L plain radiograph of the wrist; lateral; age 10.1 y, male; index exam; Siemens; 628 x 922 px. 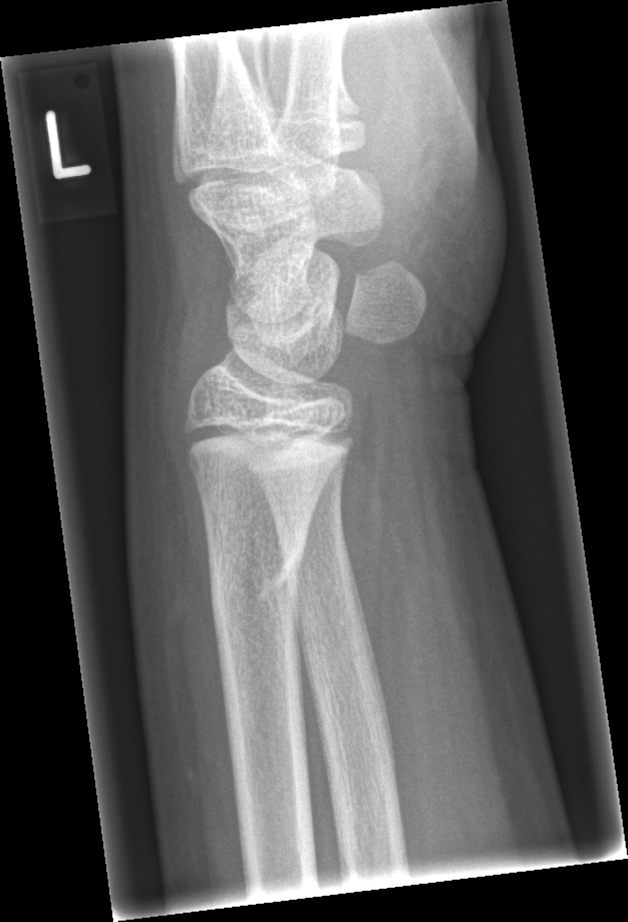

(pixel coordinates, top-left origin, xyxy)
AO code: 23r-M/2.1
bone fracture: 1 @ bbox(206, 531, 311, 629)